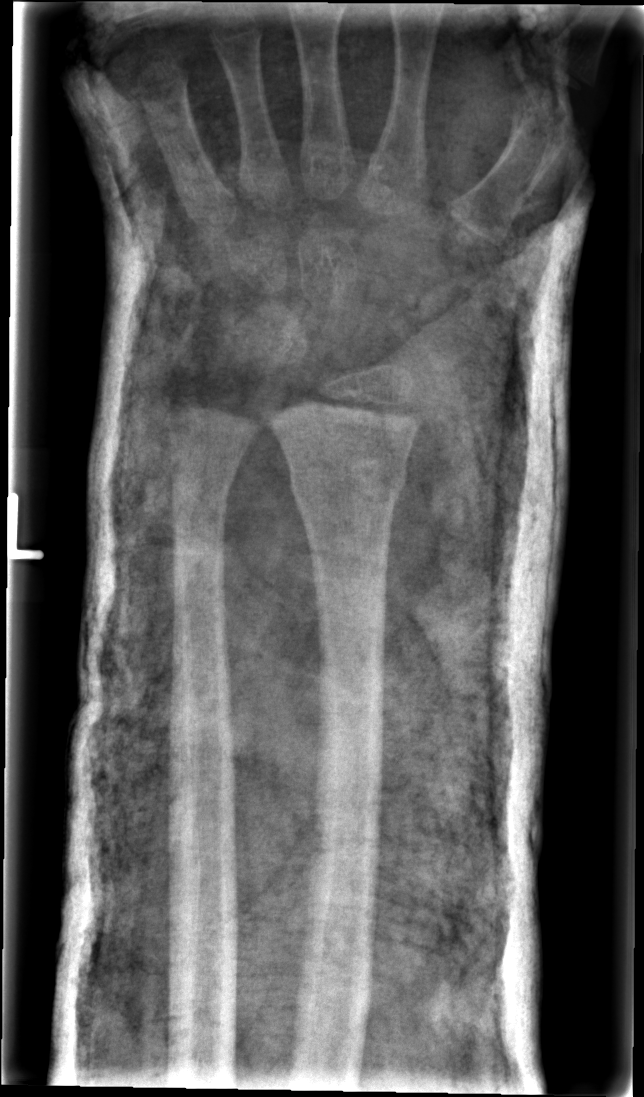 L wrist plain film | AP view
One fracture at 286,453,411,499.